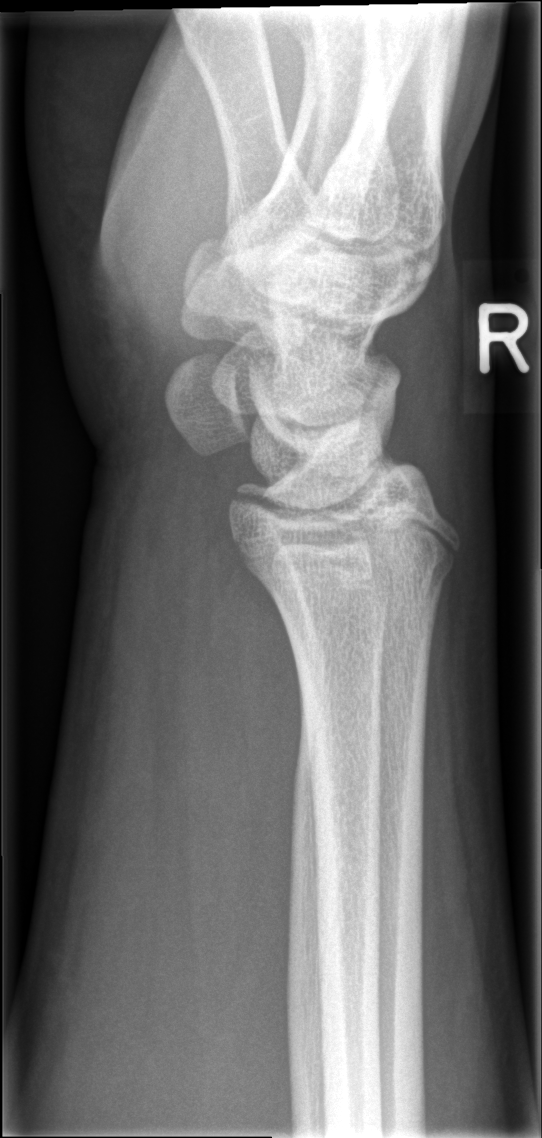

Right wrist X-ray | lat view | pediatric patient (male, age 17) | detector: Siemens.
One pronator quadratus fat-pad sign at bbox(166, 515, 309, 1055). Fracture classified AO/OTA 23r-M/2.1. Fx identified at bbox(249, 537, 462, 610).